L pediatric wrist radiograph · PA/AP · 15.6y M:

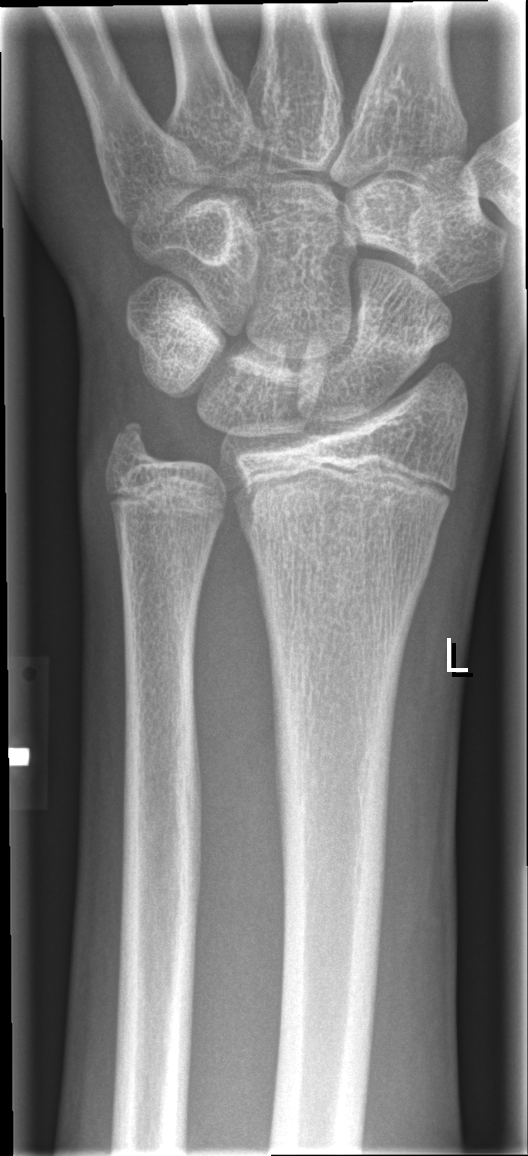 (boxes as x1,y1,x2,y2 (top-left / bottom-right, pixel units))
AO code: 23r-M/2.1; 23u-E/7
Fx: bbox(99, 411, 167, 477)